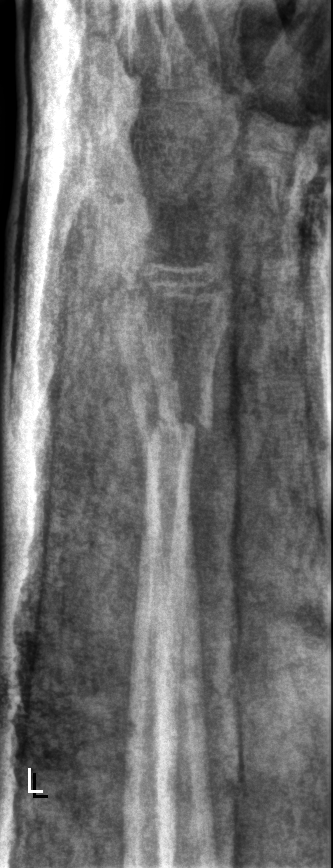

Lat view, left wrist radiograph, Siemens
AO code: 23-M/3.1
Bone fracture: (132, 390, 215, 465)